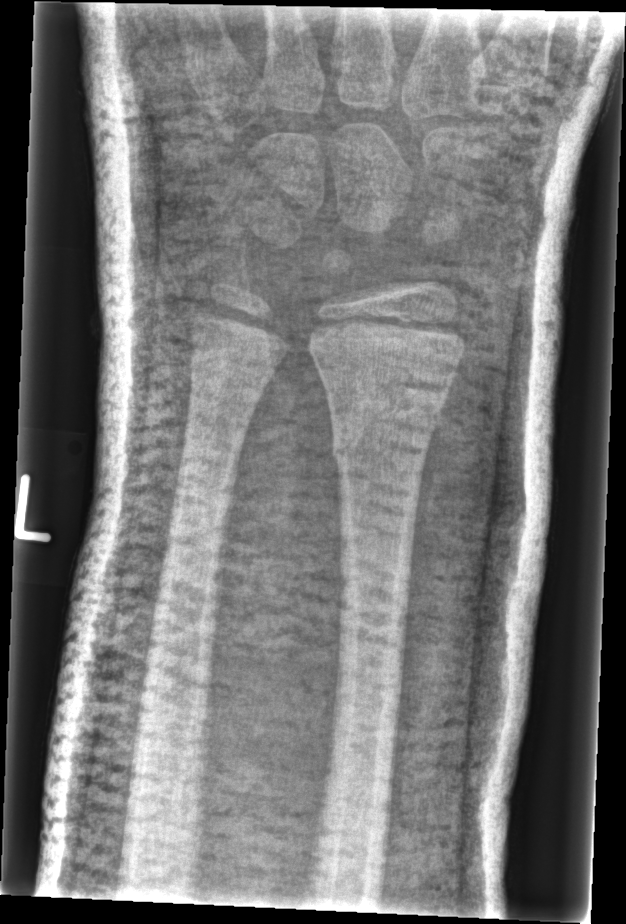
PA | left wrist XR | follow-up:
* Coordinates are [x1, y1, x2, y2] in image pixels.
* Fracture identified at 324 410 439 481.
* AO code 23r-M/3.1.